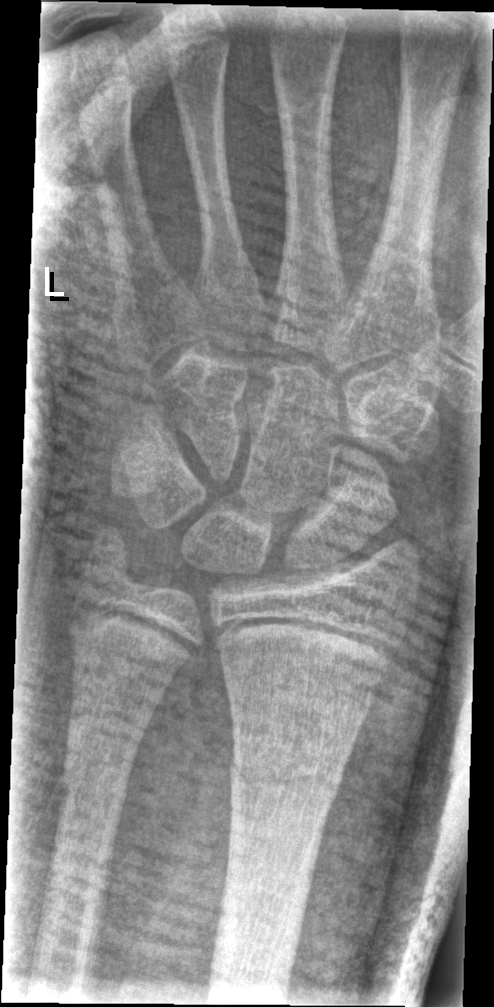 PA projection, Lt pediatric wrist radiograph, in cast:
FINDINGS: (pixel coordinates, top-left origin, xyxy) Fx identified at bbox(224, 748, 346, 803) bbox(55, 761, 130, 822). AO/OTA classification: 23-M/3.1; 23u-E/7.